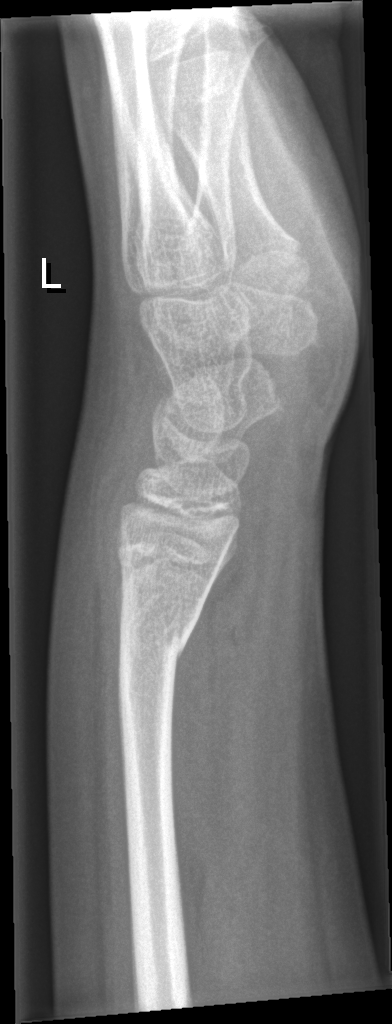

Lateral view | Lt wrist radiograph | 13.3y M | image width 56.4 mm.
Fracture: bbox(118, 613, 191, 675).
Fracture classified AO/OTA 23-M/2.1.